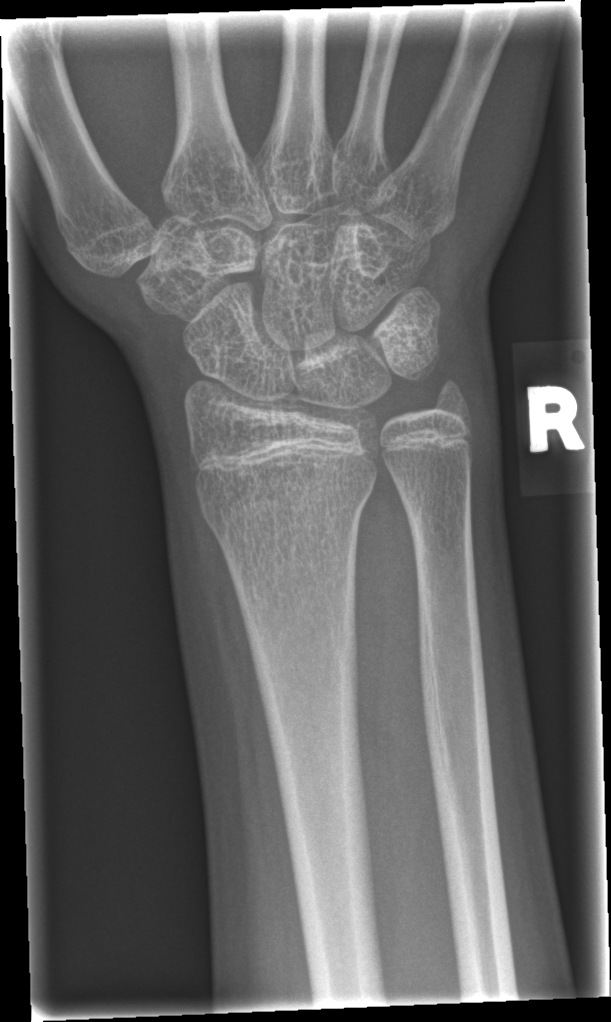
Rt wrist X-ray | AP projection | age 16.1 y, girl | presentation radiograph:
* AO/OTA classification: 23r-M/2.1.
* Fracture: [198, 477, 373, 532].